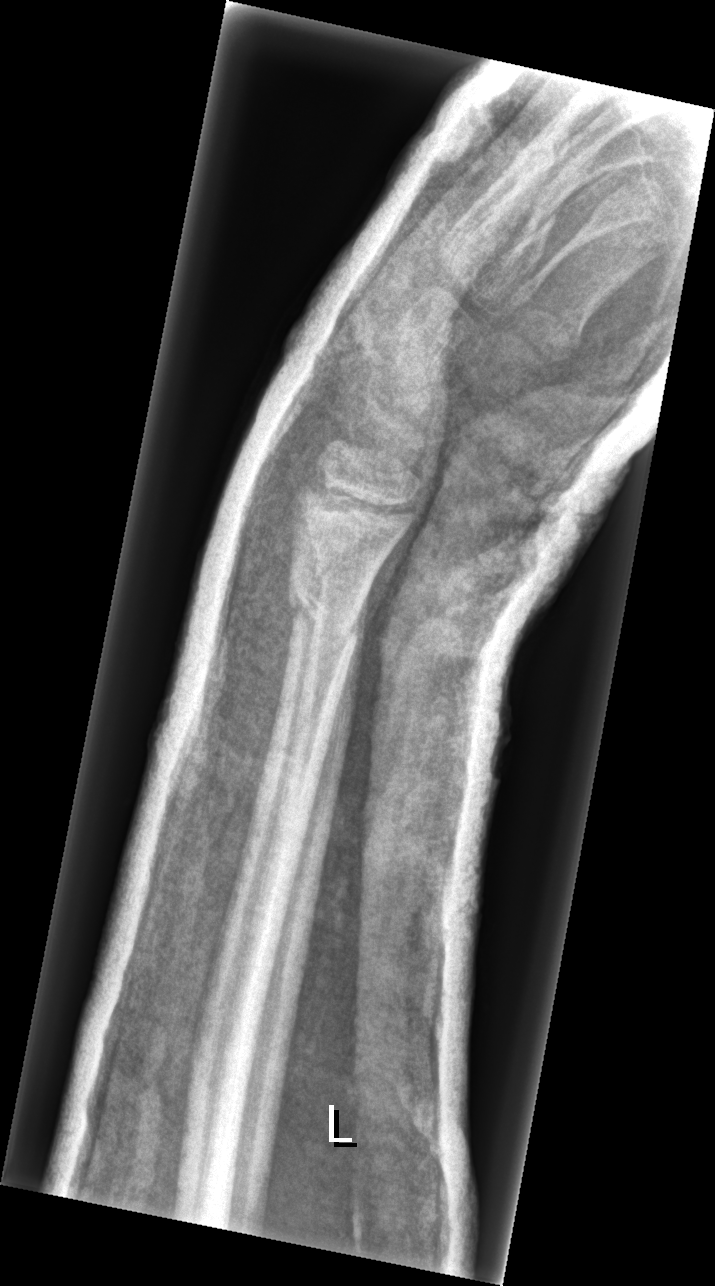

Lateral | left wrist plain film | pediatric patient (boy, age 10.3)
FINDINGS — AO code 23-M/3.1. Fracture: (284, 579, 364, 654).